Lat projection, left wrist XR, boy, 17.6 yo, follow-up: 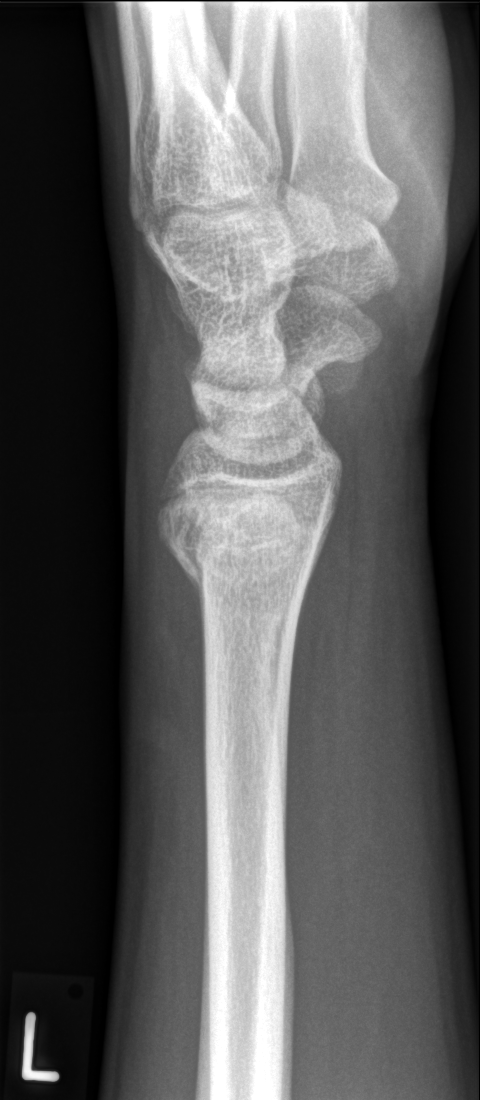

FINDINGS: (bounding boxes in image-pixel xyxy) Reduced bone mineral density. AO/OTA classification: 23r-M/2.1. Bone fracture — [154, 511, 323, 612].